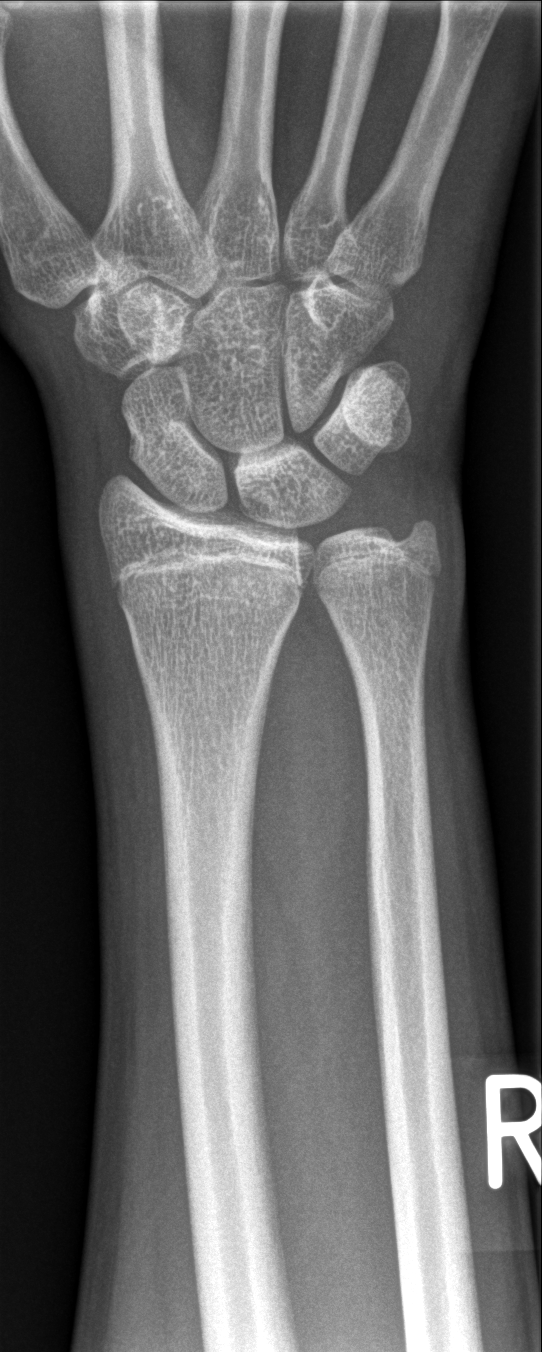

R wrist radiograph | PA view | image size 542x1352 —
Fracture = 1 @ (left=113, top=564, right=305, bottom=620)
AO/OTA = 23r-M/2.1